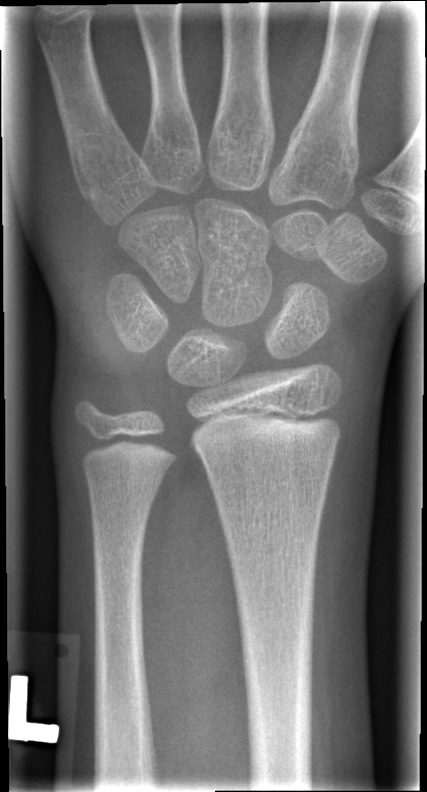 Posteroanterior projection, left pediatric wrist radiograph, female, 8.5 yo, initial study, detector: Siemens, 61.5 mm image width —
Fx: none.